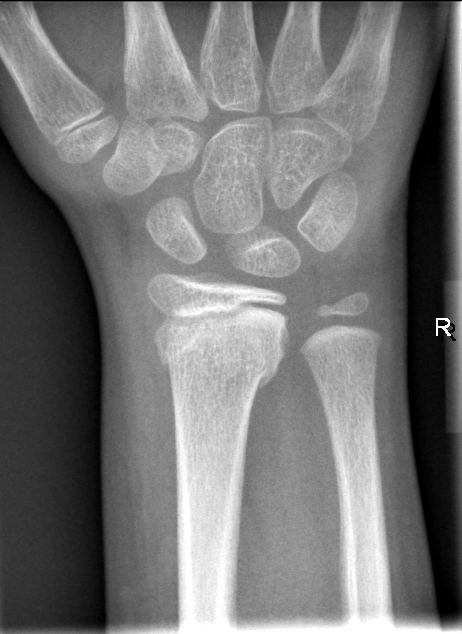
Right wrist XR, PA projection, 7.5y F, presentation radiograph
AO code 23r-E/2.1. One Fx at (left=152, top=310, right=293, bottom=390).